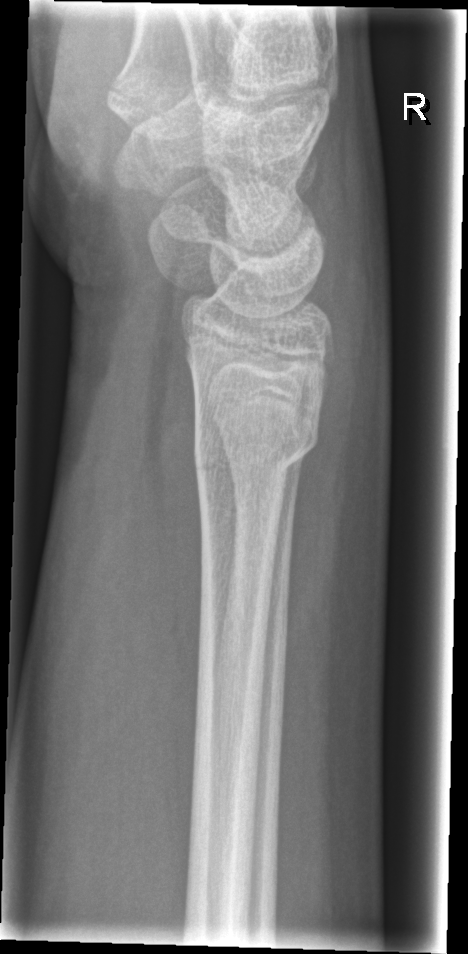 Lateral view · Rt wrist plain film · pediatric patient (boy, age 14.2).
(boxes as x1,y1,x2,y2 (top-left / bottom-right, pixel units))
Q: Any fracture seen?
A: One Fx at bbox(190, 409, 322, 493)
Q: What is the AO/OTA classification?
A: AO/OTA classification: 23r-M/3.1; 23u-E/7